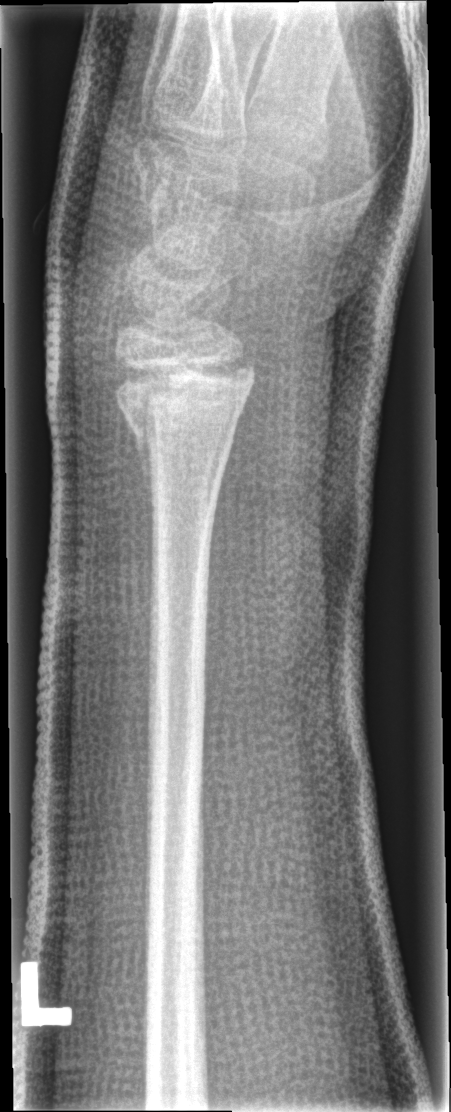

Lat projection | left wrist X-ray | male, 11.2 yo | in cast | image 64.9 mm wide
FINDINGS — Fracture classified AO/OTA 23r-E/2.1. Fx identified at [x1=109, y1=350, x2=261, y2=457]. Periosteal thickening: [x1=126, y1=402, x2=157, y2=556].